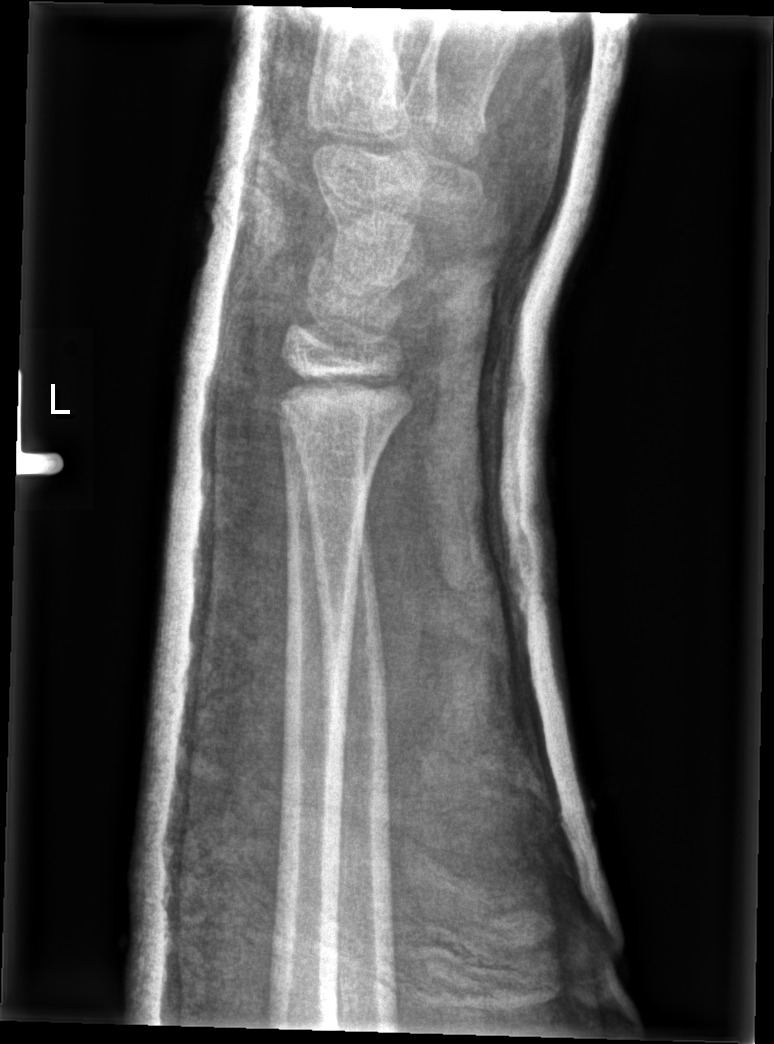 Left wrist XR · lat · 11.3y M —
FINDINGS — Fracture present, but no bounding box because it is not clearly seen in this view.